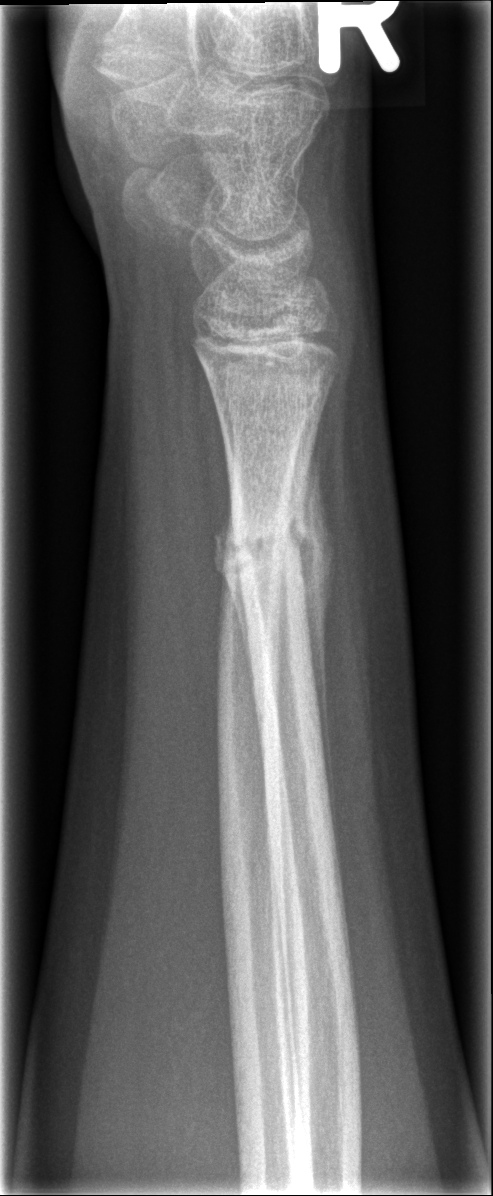 Lat, Rt wrist plain film, follow-up study
Coordinates are [x1, y1, x2, y2] in image pixels.
Periosteal reaction identified at <287,407>-<337,849>, <213,477>-<254,684>.
AO code 23r-M/3.1.
Fracture identified at <218,505>-<328,593>.